Lt pediatric wrist radiograph, lateral, cast present, image width 79.8 mm: 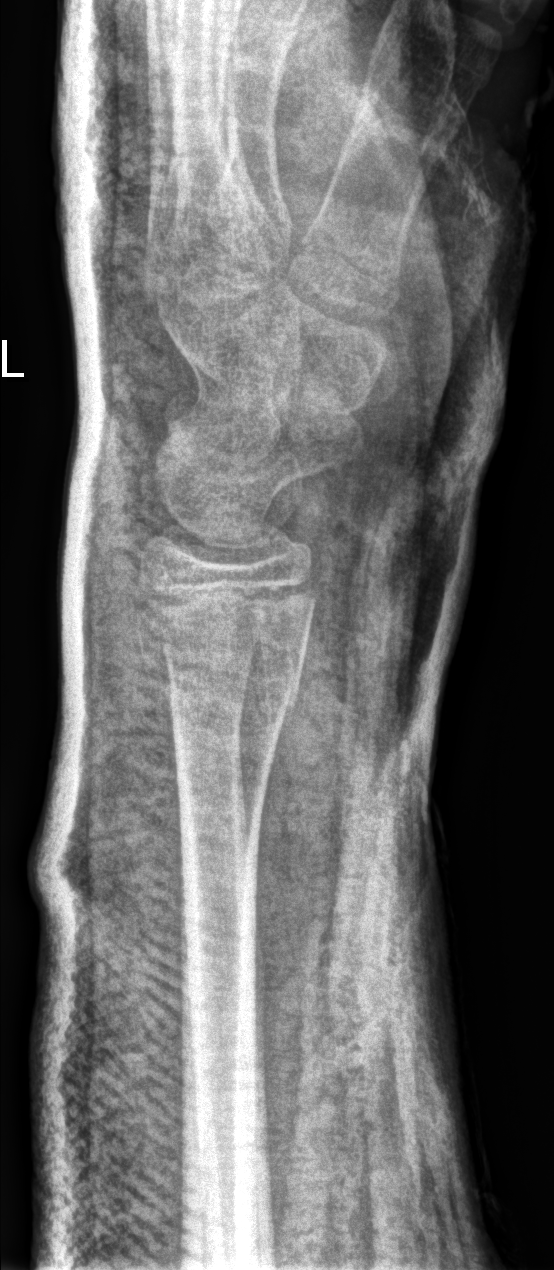

(boxes as x1,y1,x2,y2 (top-left / bottom-right, pixel units))
Q: What is the AO/OTA classification?
A: AO/OTA classification: 23r-M/3.1; 23u-E/7
Q: Any fracture seen?
A: Fracture: 131 604 313 739